Lat view · L wrist plain film.

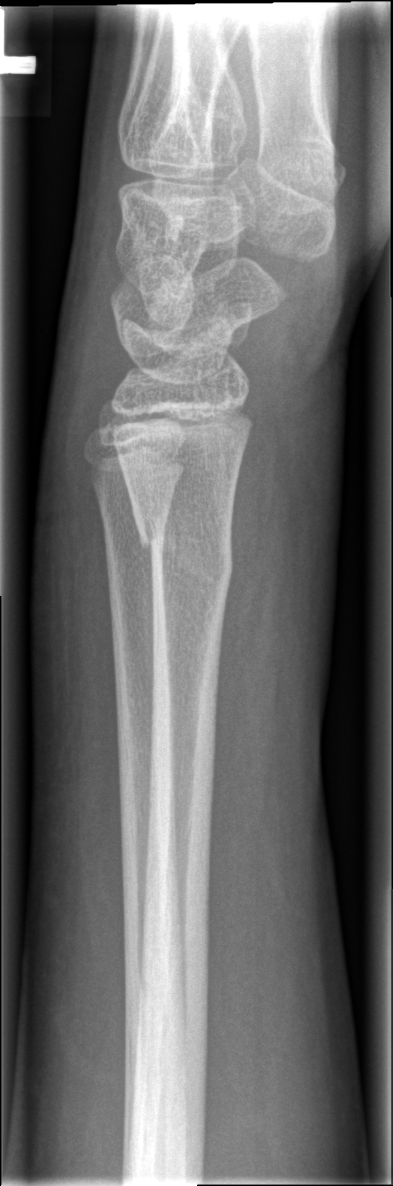

{
  "ao": "23r-M/2.1",
  "fracture": "1 @ [x1=134, y1=508, x2=236, y2=599]"
}